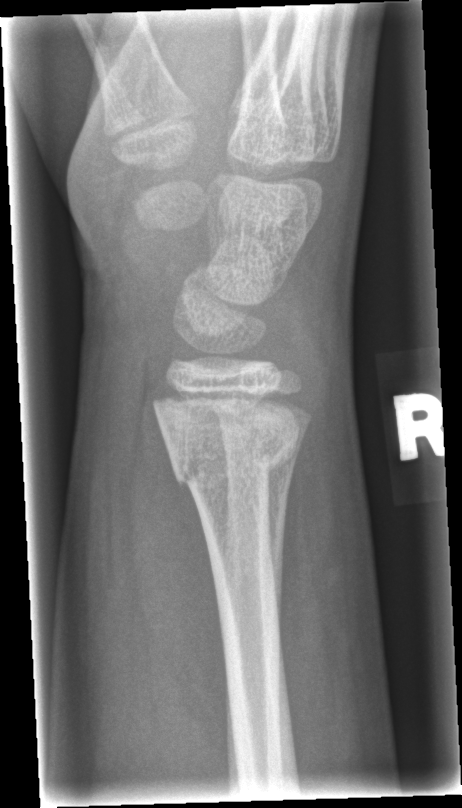

R pediatric wrist radiograph | lat | age 12.7 y, boy | presentation radiograph | detector: Siemens | 462 x 808 px —
(bounding boxes in image-pixel xyxy)
AO classification: 23r-M/3.1
Pronator sign: <116,315>-<226,775>
Fx: <168,426>-<306,500>